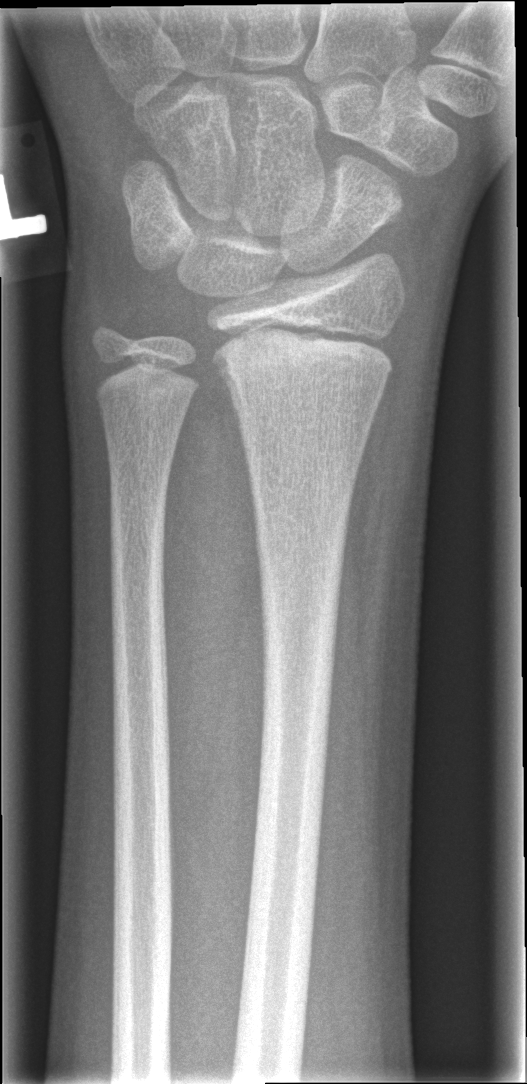

PA/AP view · left wrist XR · 11.5-year-old boy · image width 75.9 mm:
Bone fracture = present but not clearly seen in this view
AO classification = 23r-E/2.1